Lt wrist radiograph, PA/AP view, age 15 y, male, presentation radiograph, 627x976:
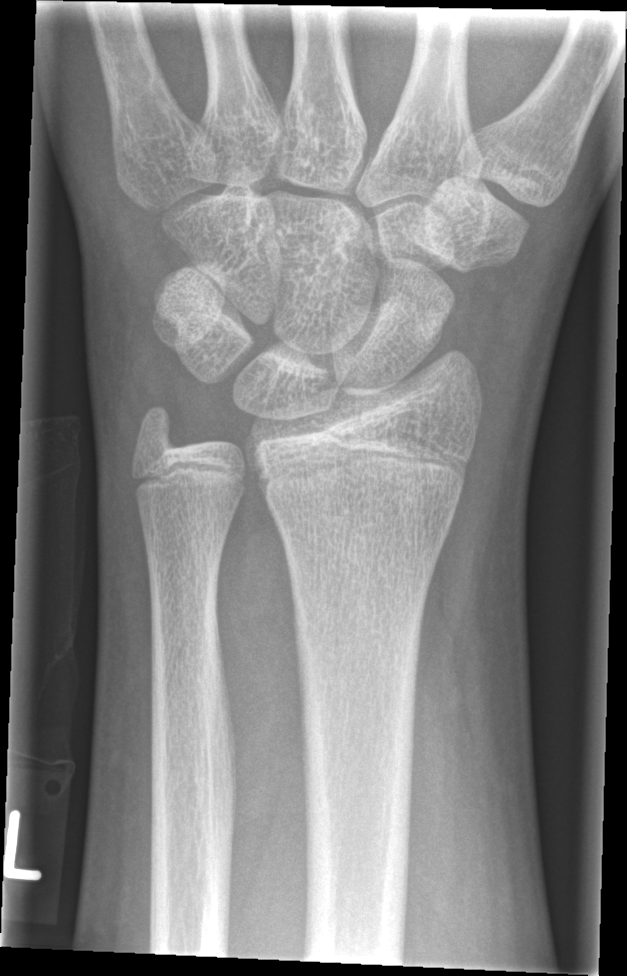

FINDINGS: No fracture bounding box.